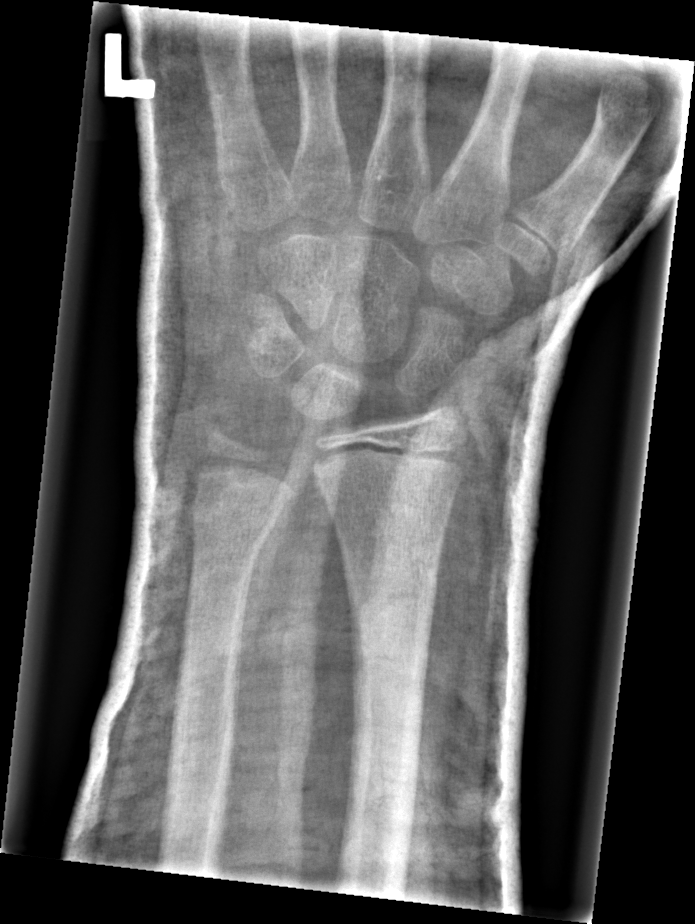
Posteroanterior | left wrist plain radiograph of the wrist | cast in situ | 100.1 mm image width
Fracture: (left=186, top=485, right=280, bottom=557); (left=335, top=537, right=446, bottom=595)
AO classification: 23-M/3.1